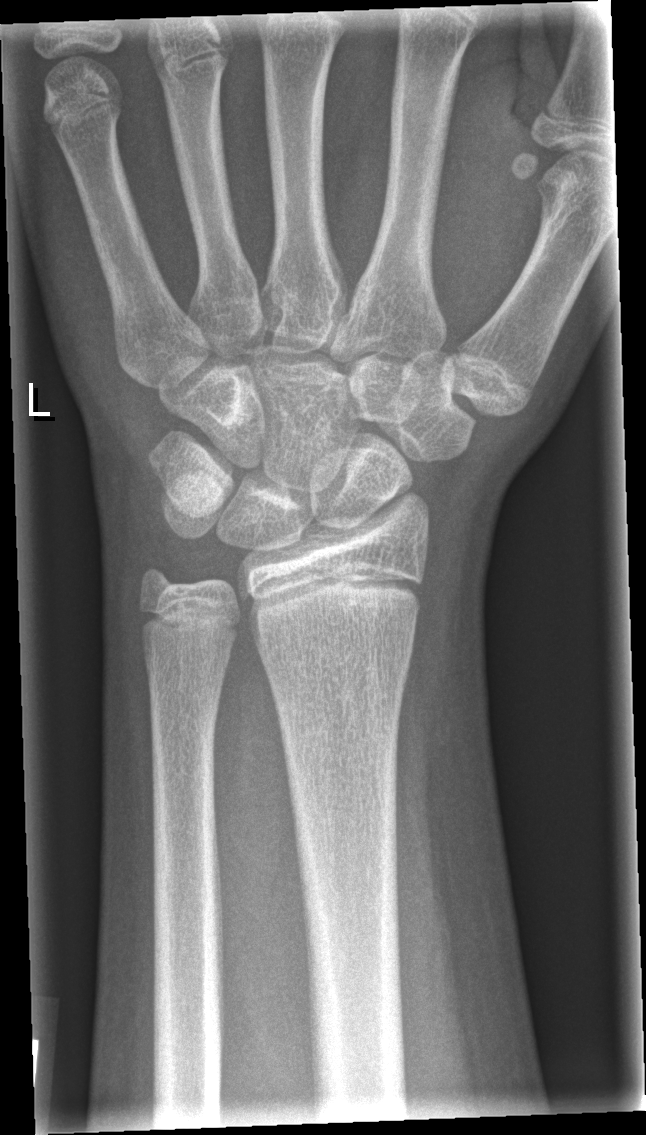

AP view, L wrist X-ray, 646 x 1135 px.
* Fx: none.